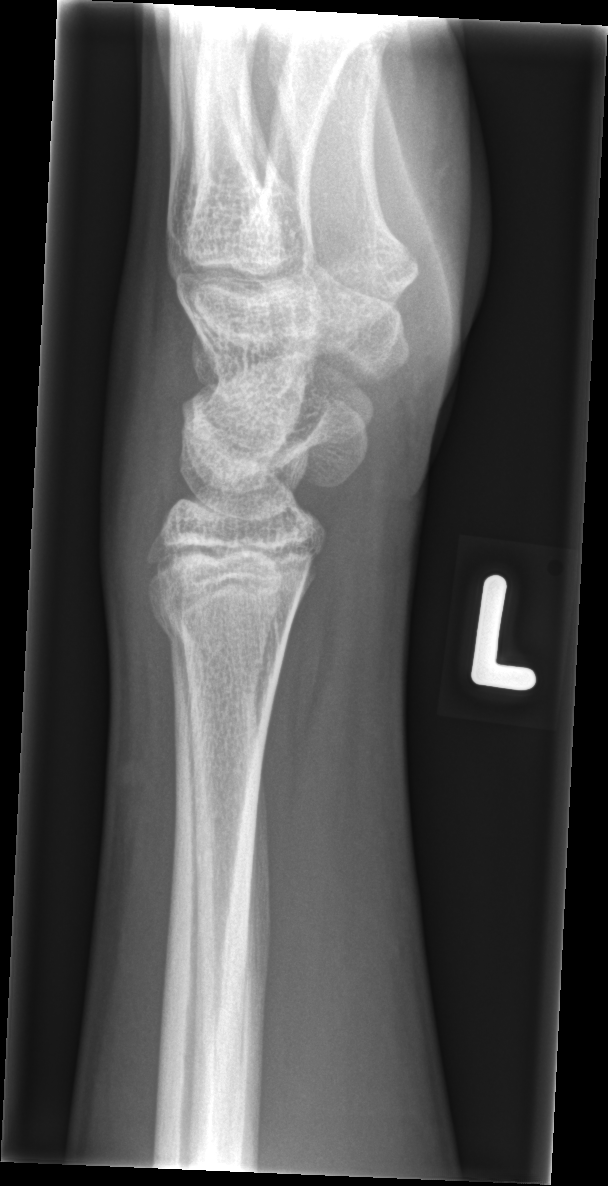
Left wrist XR, lateral projection, acquired on Siemens, image width 87.6 mm —
* Pixel coordinates, top-left origin, xyxy.
* AO/OTA classification: 23r-M/2.1.
* Bone fracture: [141, 578, 291, 676].